Posteroanterior view · Rt wrist XR · 13.6-year-old male · image 80.2 mm wide · 557x994.

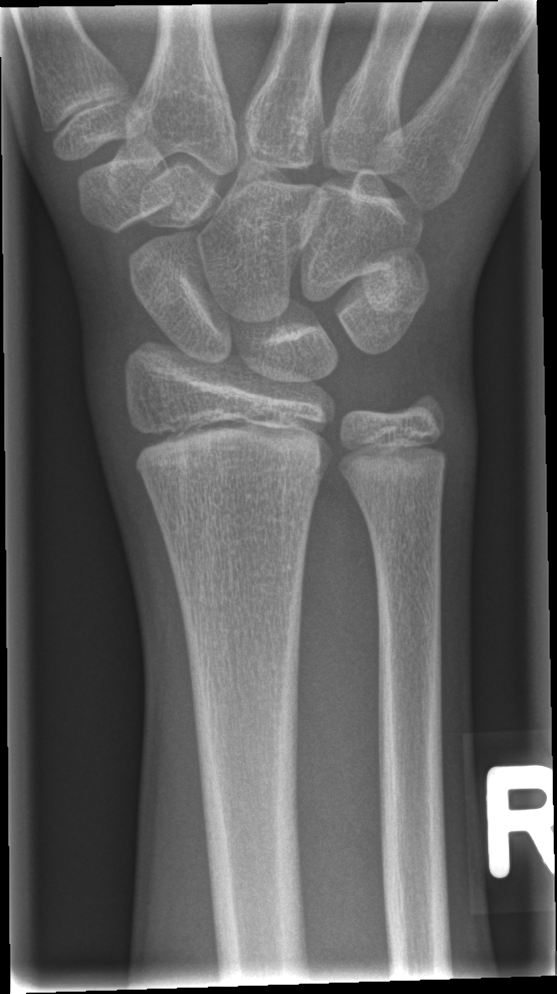
Q: Locate any fractures.
A: No fracture labeled